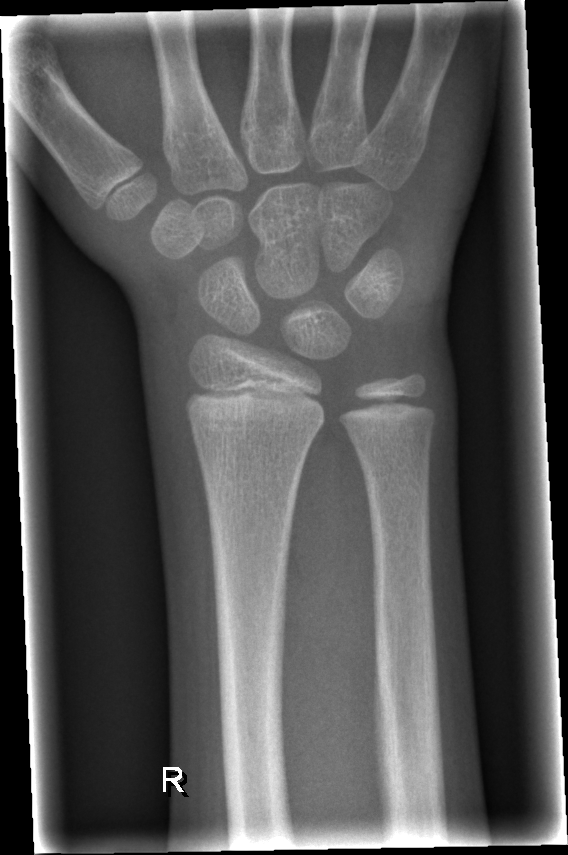

Right wrist X-ray | frontal | 8.9-year-old girl | presentation radiograph | acquired on Siemens —
Fx: none.